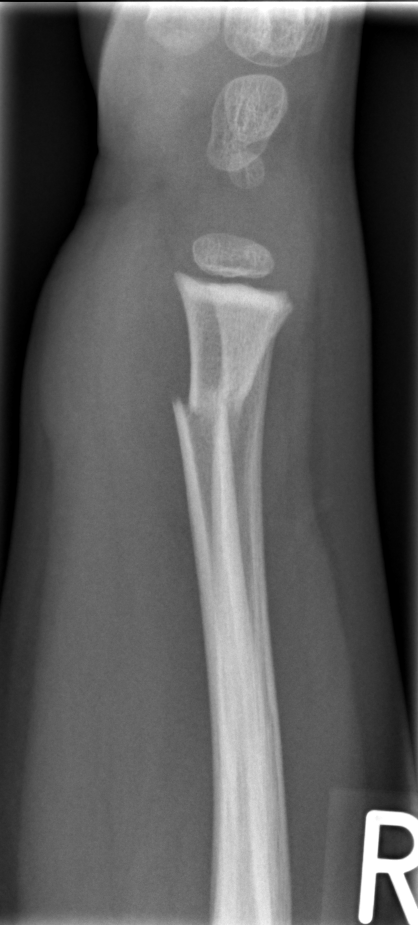
Lat view | right wrist radiograph | 4.3-year-old male.
Boxes as x1,y1,x2,y2 (top-left / bottom-right, pixel units).
Fx — <169,377>-<258,434>.
Positive pronator fat-pad sign — <89,247>-<199,596>.